Lat view, Lt wrist radiograph, age 11 y, male, 477x942

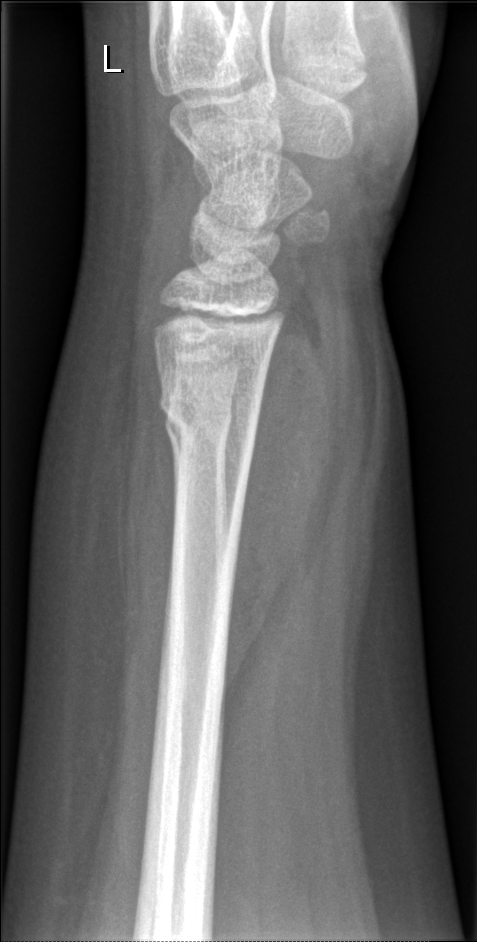 * AO/OTA classification: 23-M/2.1.
* Bone fracture: (156, 370, 262, 458), (162, 393, 235, 463).
* Pronator quadratus fat-pad sign: (226, 309, 349, 715).